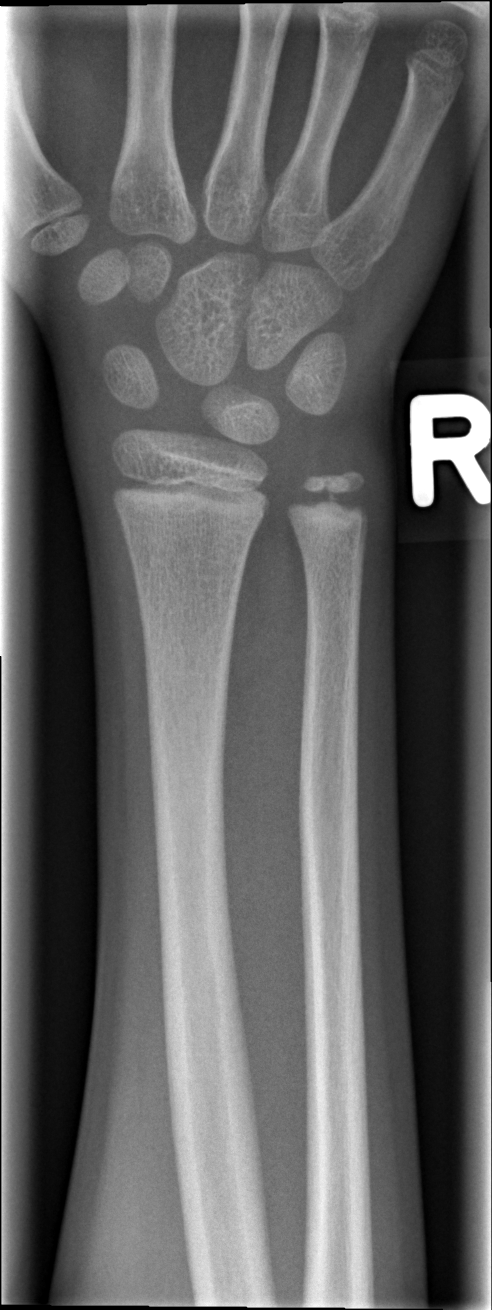 Rt pediatric wrist radiograph, PA —
Bone fracture = none labeled